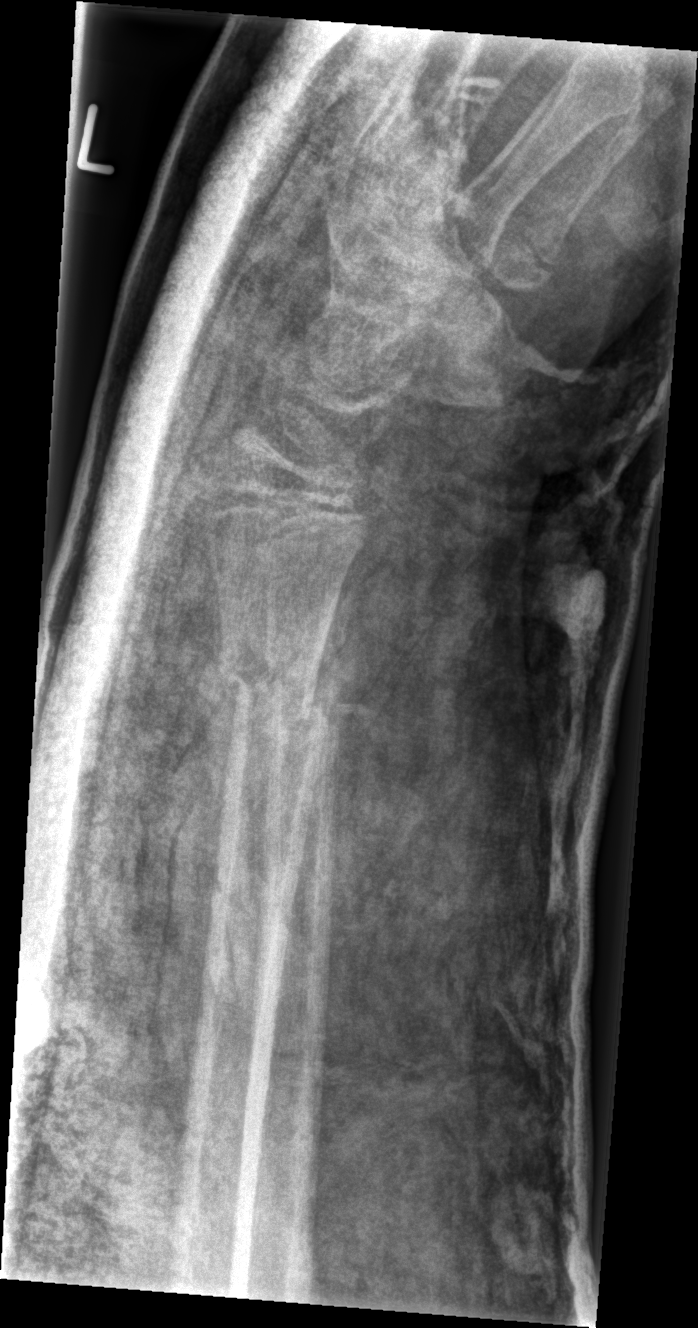 L wrist plain film | lateral | age 12.1 y, male | cast present | Siemens:
Q: AO code?
A: AO code 23-M/3.1
Q: Fracture present?
A: Fx: 218,628,341,754